L plain radiograph of the wrist, PA view, 16.7y F: 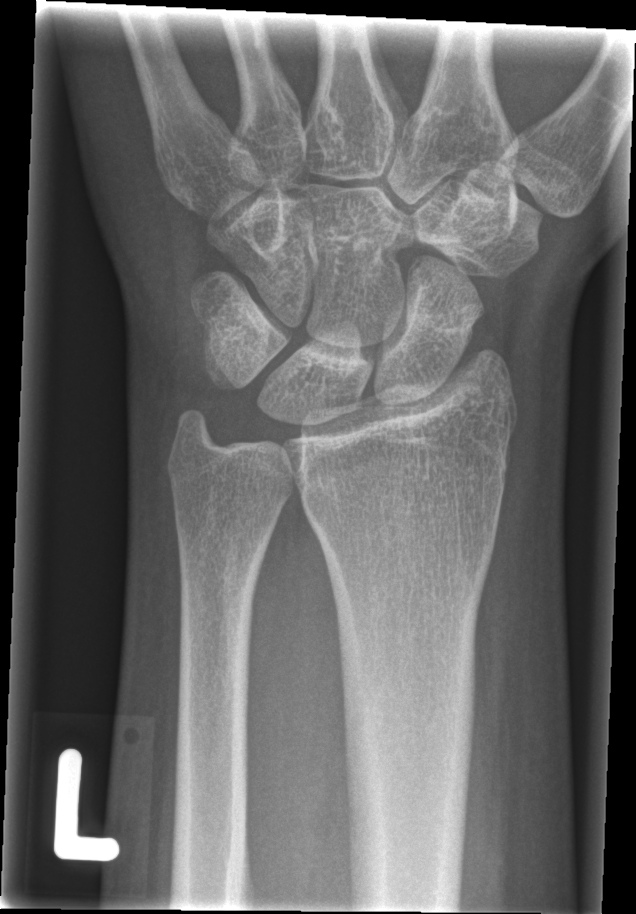

Fx: none labeled